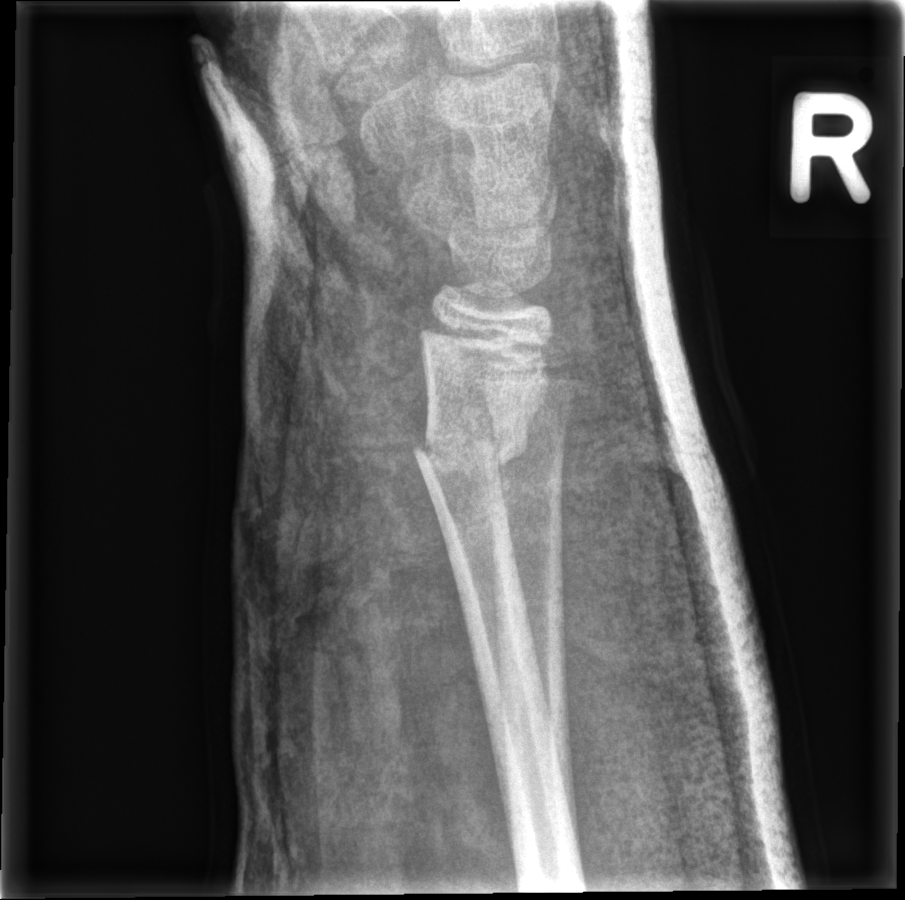
Rt pediatric wrist radiograph · lat projection:
Q: Fracture present?
A: Fracture — 412,417,535,485